Frontal · right wrist radiograph 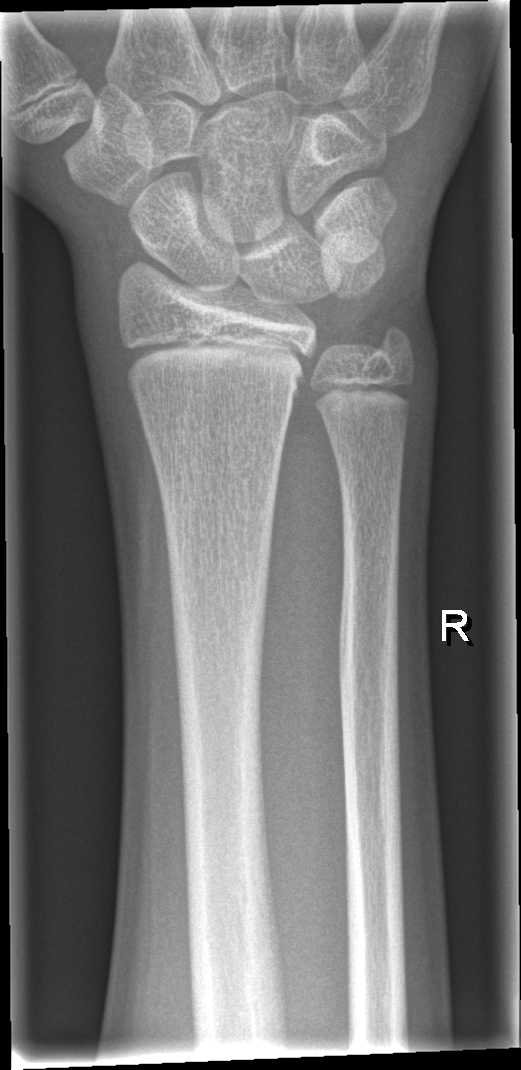

No fracture annotation.